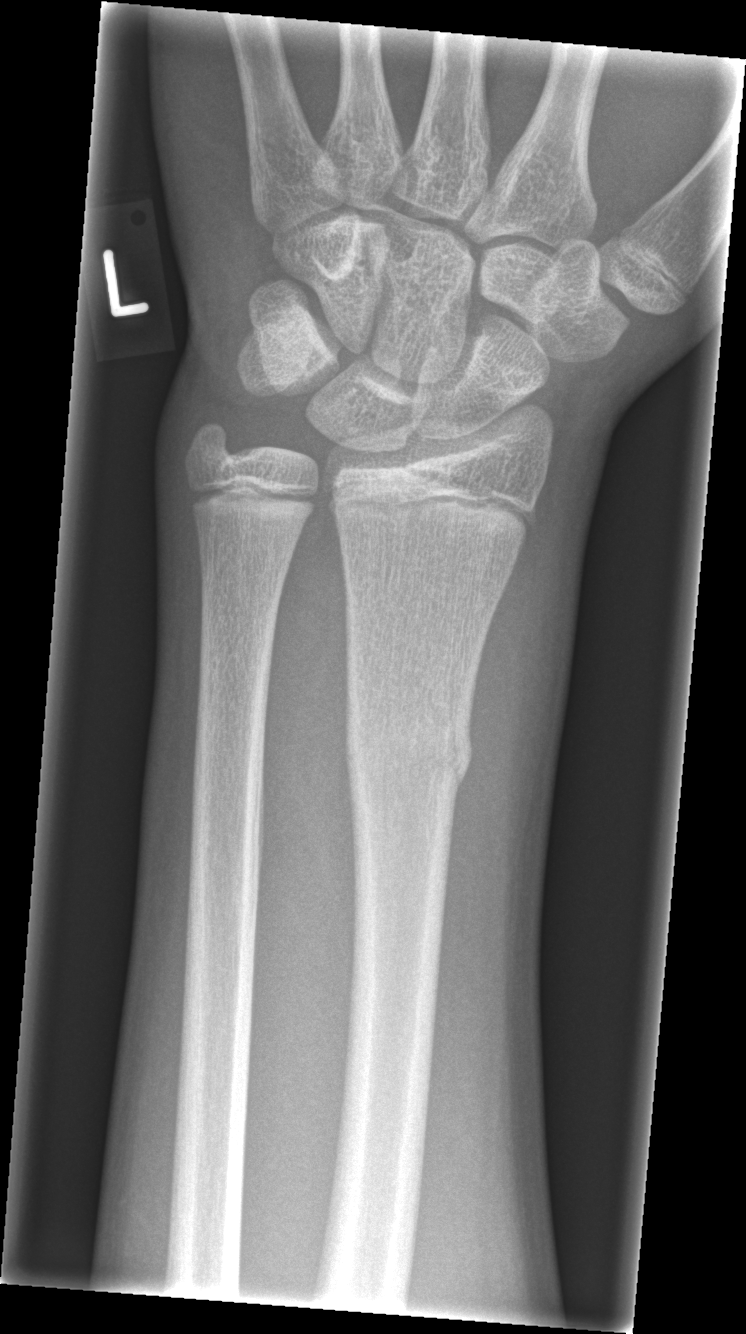 Lt wrist X-ray | AP | 14.5-year-old male | image width 107.4 mm:
(boxes as x1,y1,x2,y2 (top-left / bottom-right, pixel units))
AO classification = 23r-M/2.1
Fracture = 1 @ (left=340, top=697, right=477, bottom=811)
Soft-tissue finding = 1 @ (left=444, top=571, right=575, bottom=944)